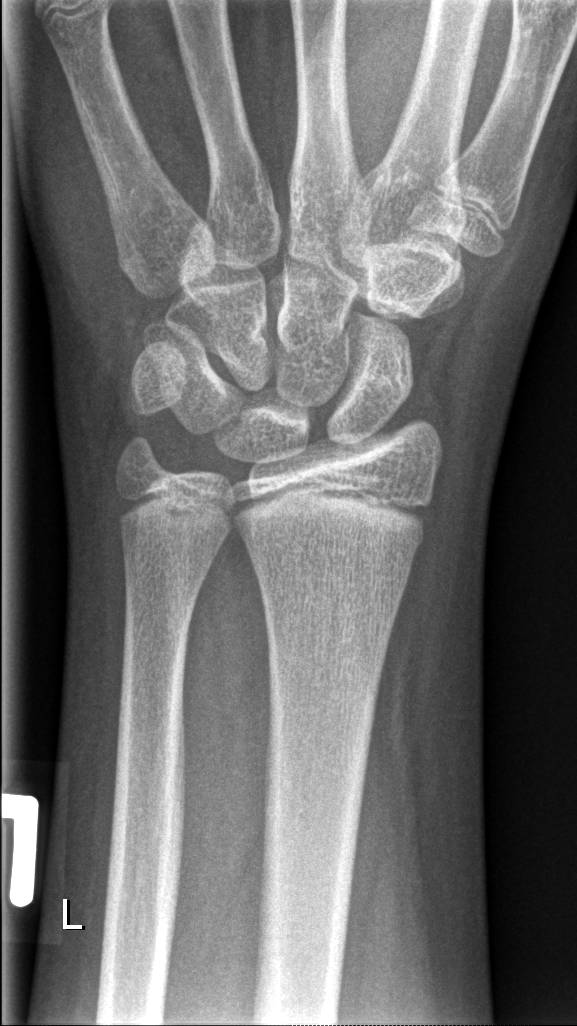

Posteroanterior projection; left wrist XR; 577 x 1026 px:
• No fracture bounding box.